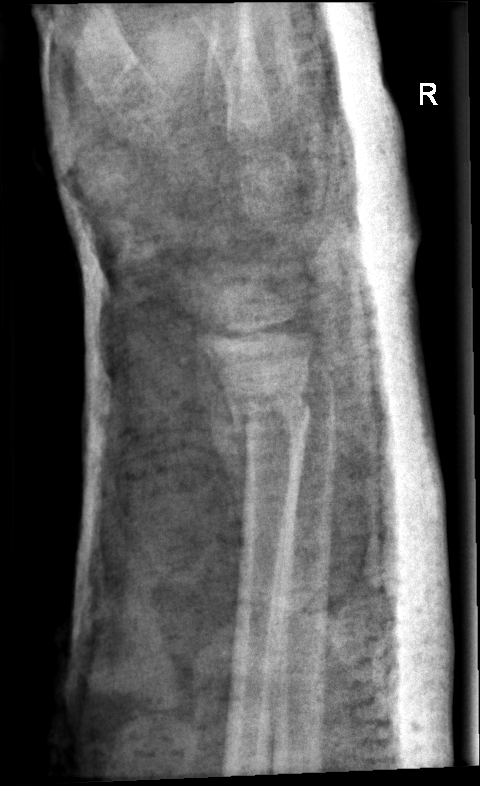 Right wrist plain film | lateral projection | pediatric patient (male, age 6.1) | cast present —
AO/OTA classification: 23r-M/3.1; 23u-M/2.1.
One Fx at bbox(229, 366, 315, 441).